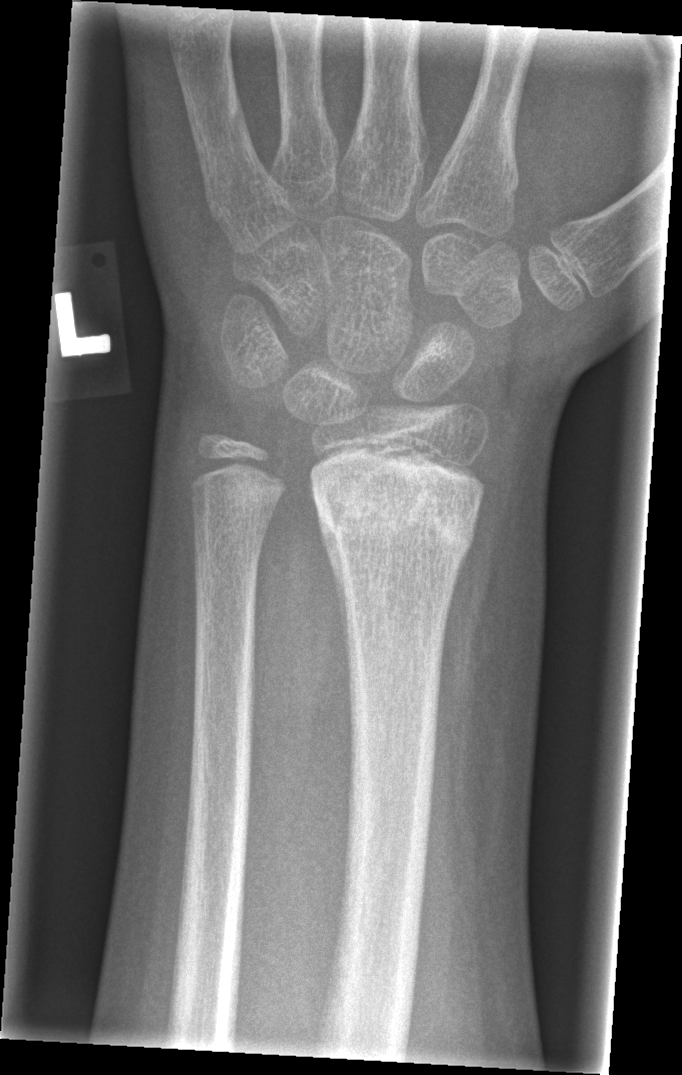
Posteroanterior, L wrist XR —
Fx identified at (310, 473, 481, 561).
Periosteal reaction — (317, 518, 346, 633).
AO code 23r-M/3.1.